Rt plain radiograph of the wrist · lat view · 10.3y M 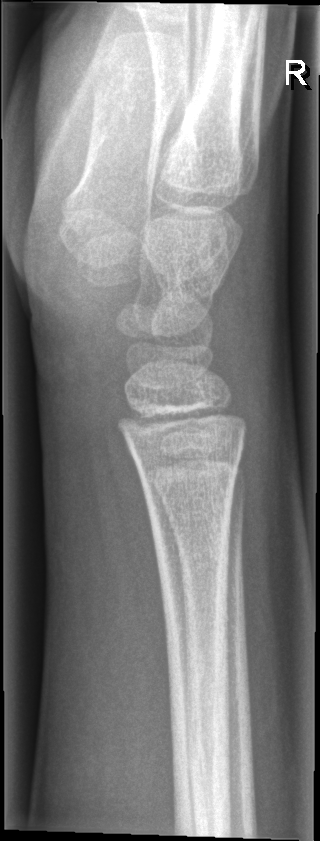

No fracture bounding box.